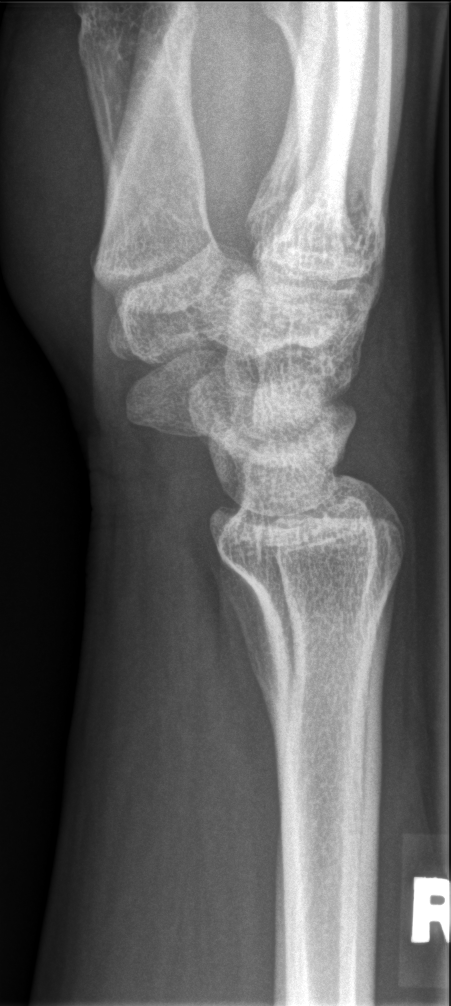
Lat view | Rt wrist X-ray | detector: Siemens.
Q: Is there a fracture?
A: No fracture labeled